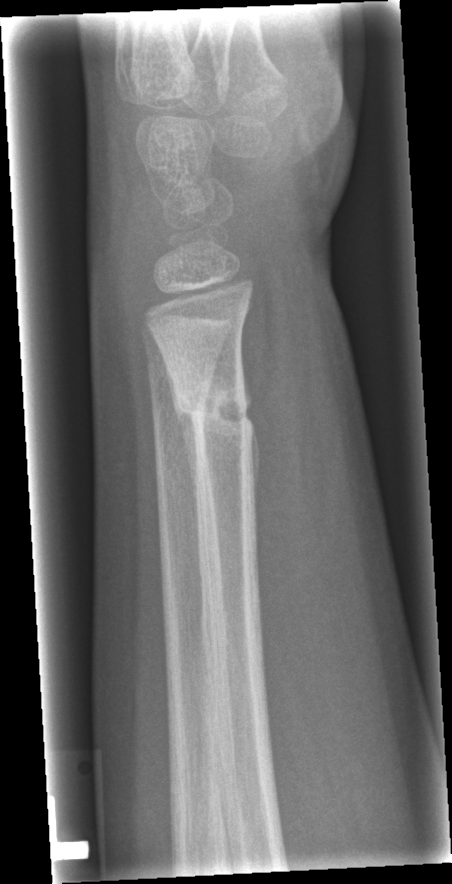

Lat, Lt wrist radiograph.
* Coordinates are [x1, y1, x2, y2] in image pixels.
* One bone fracture at [172, 382, 260, 445].
* Three periosteal new bone at [165, 359, 198, 535] [250, 424, 260, 511] [242, 358, 251, 410].
* Osteopenia.